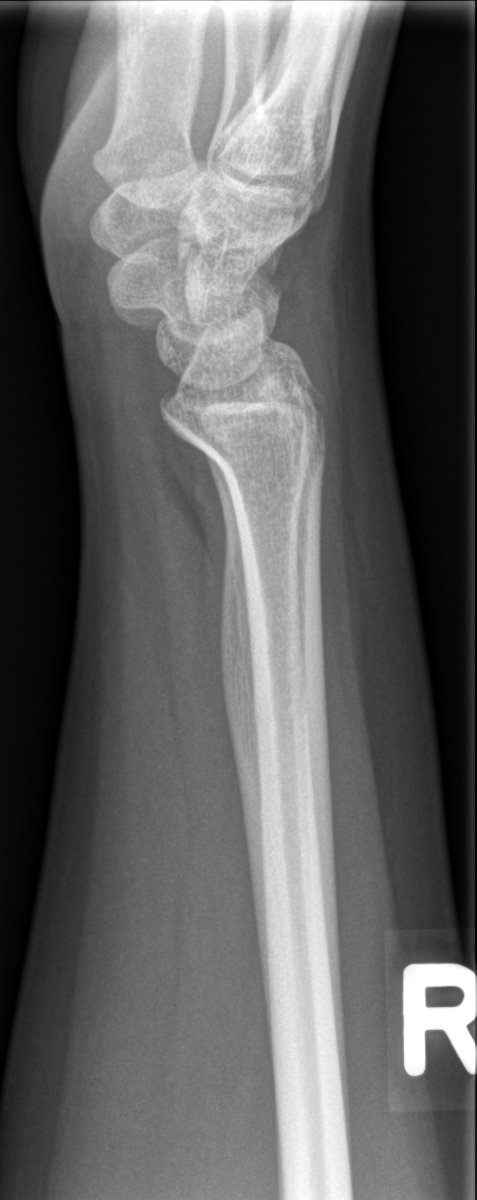

Right wrist X-ray · lat projection · age 15.9 y, female · initial study · detector: Siemens —
Findings: (bounding boxes in image-pixel xyxy) Fx: (156, 380, 337, 444).